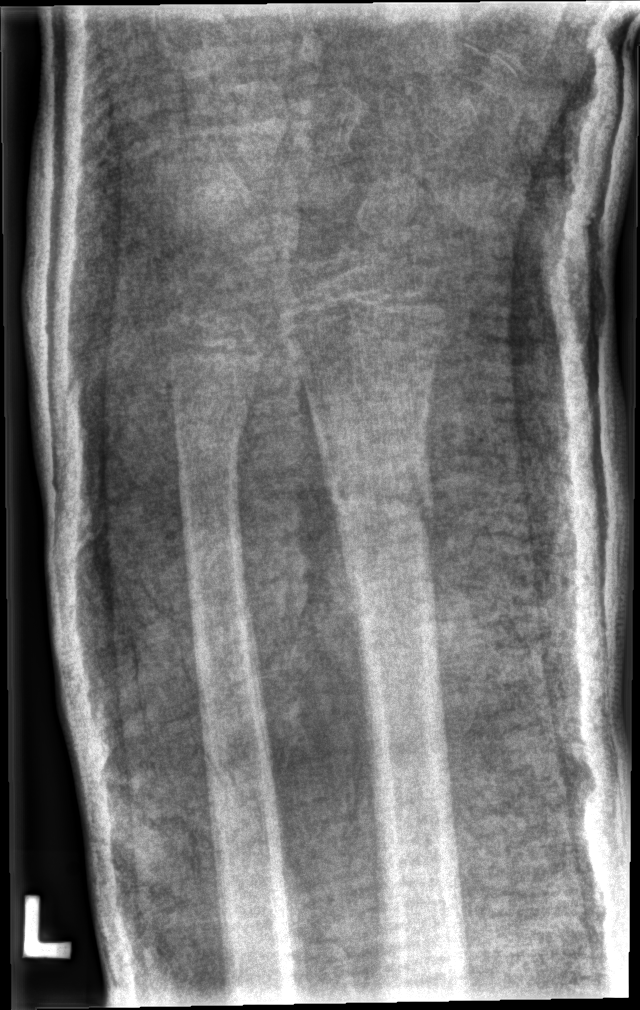 Lt wrist X-ray, PA, 9.7y M, subsequent exam, imaged through cast —
AO classification = 23r-M/3.1; 23u-M/2.1
Fx = (316, 438, 440, 565); (170, 402, 247, 473)